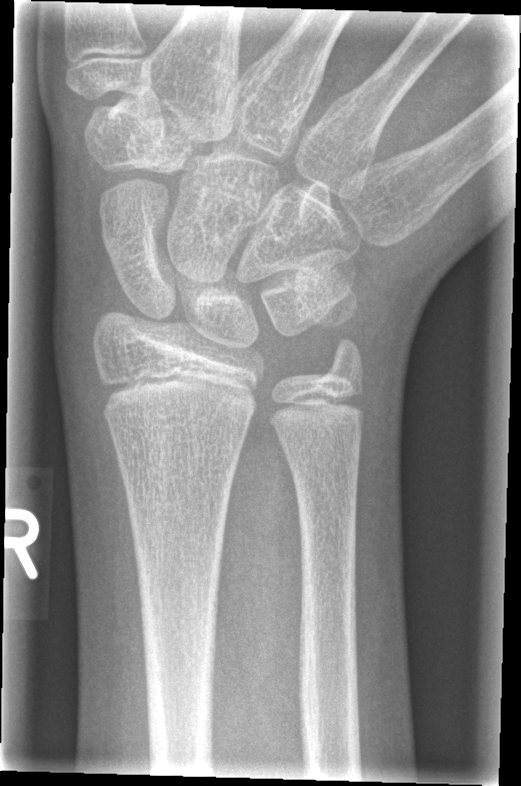

AP view · Rt wrist radiograph —
FINDINGS — No fracture labeled.